Lateral view | L wrist XR | cast in situ | image width 79.5 mm: 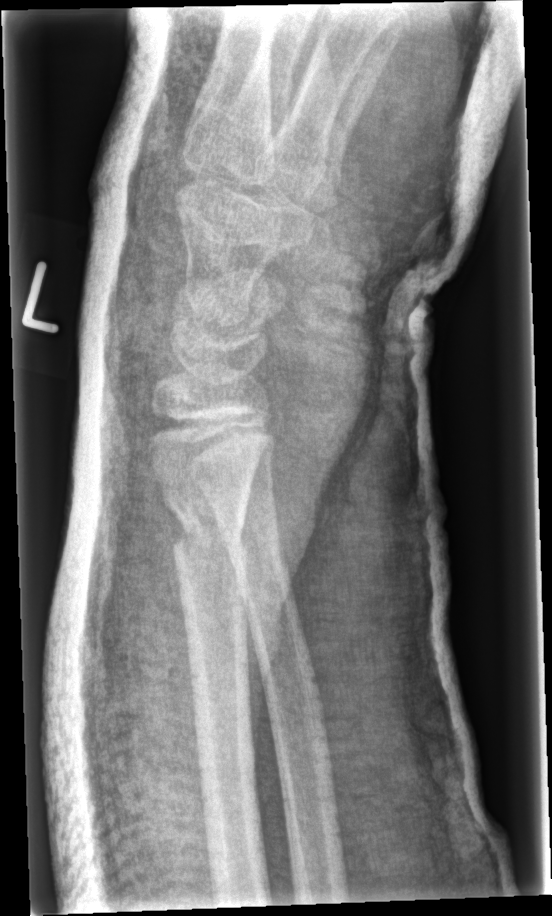

(bounding boxes in image-pixel xyxy)
Fx = 1 @ (161, 489, 251, 568)
AO code = 23r-M/3.1; 23u-M/2.1